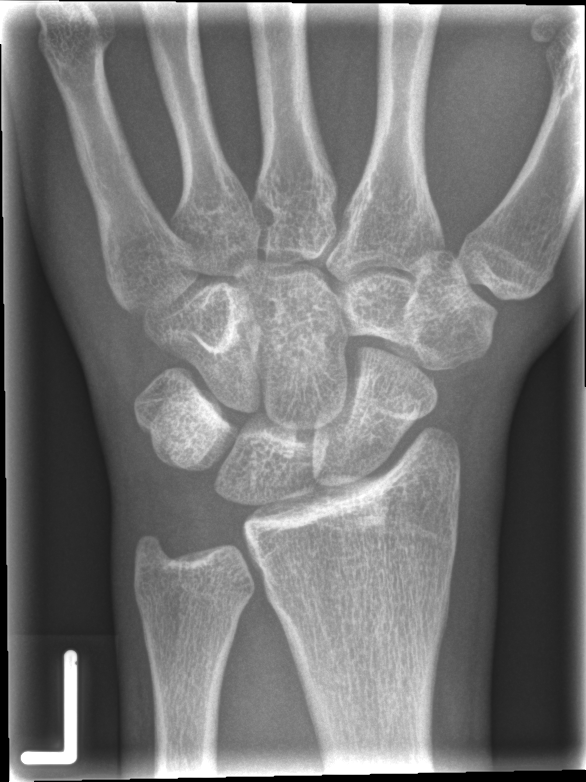
PA/AP | left wrist plain film | initial study | Siemens.
No fracture annotation.